Posteroanterior view; left wrist pediatric wrist radiograph; 9.8-year-old female —

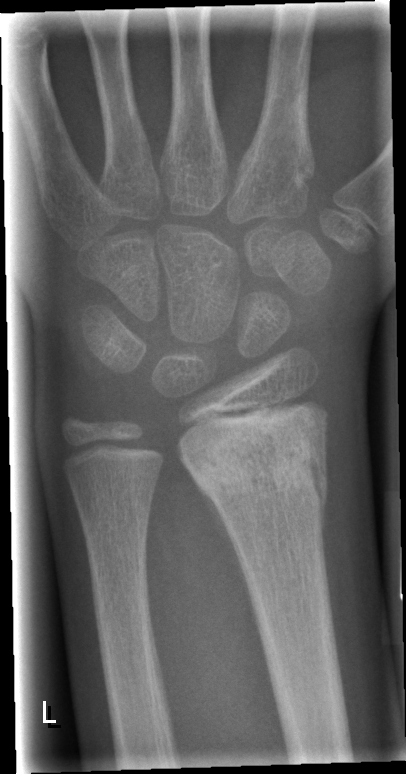

Q: Any fracture seen?
A: Fx — (184, 431, 329, 511)
Q: Is there periosteal reaction?
A: One periosteal reaction at (183, 463, 266, 653)
Q: Is there osteopenia?
A: Osteopenia
Q: AO code?
A: Fracture classified AO/OTA 23r-M/2.1